Posteroanterior view, right wrist XR, age 9.9 y, boy, Siemens.
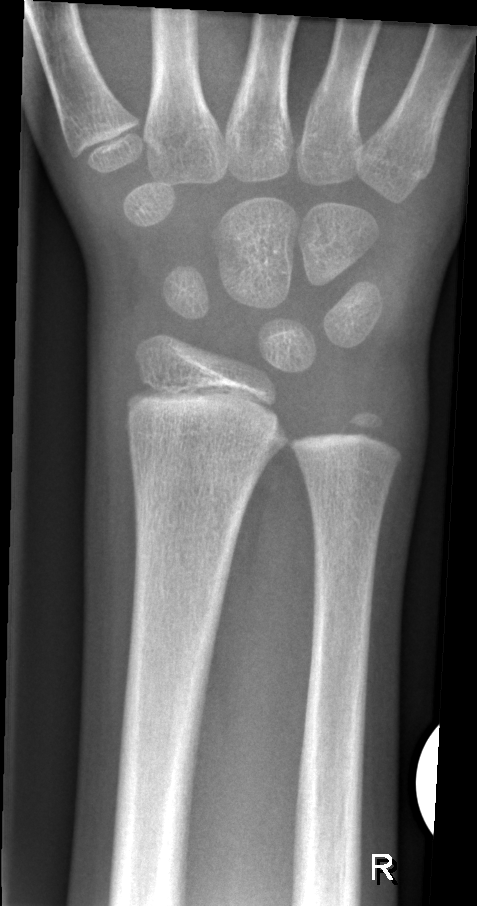
No fracture labeled.